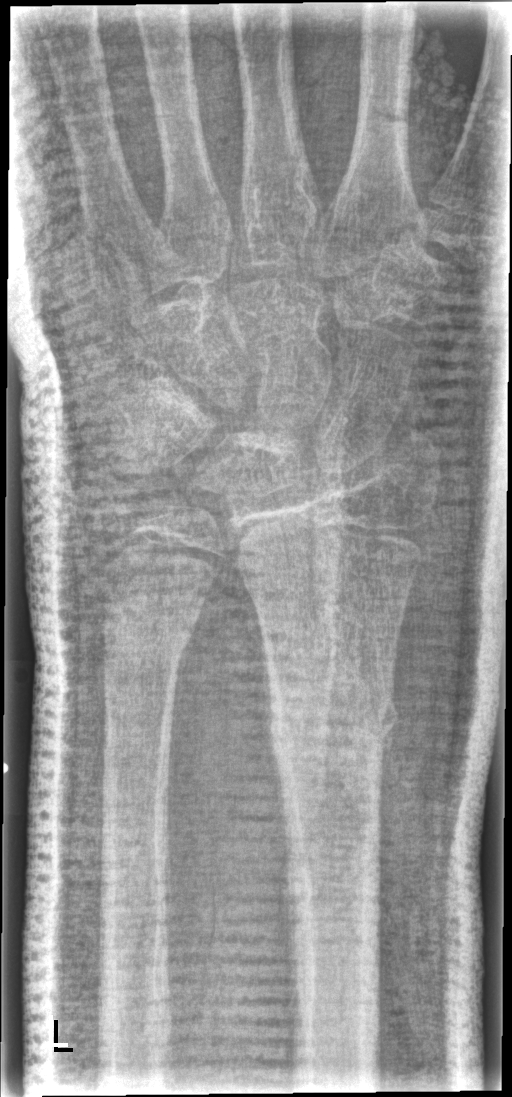

Left wrist X-ray · posteroanterior · 13.8y M · cast in situ · 73.7 mm image width · 512 x 1097 px —
AO/OTA classification: 23-M/2.1.
Fracture: <263,657>-<399,785>; <98,608>-<199,673>.